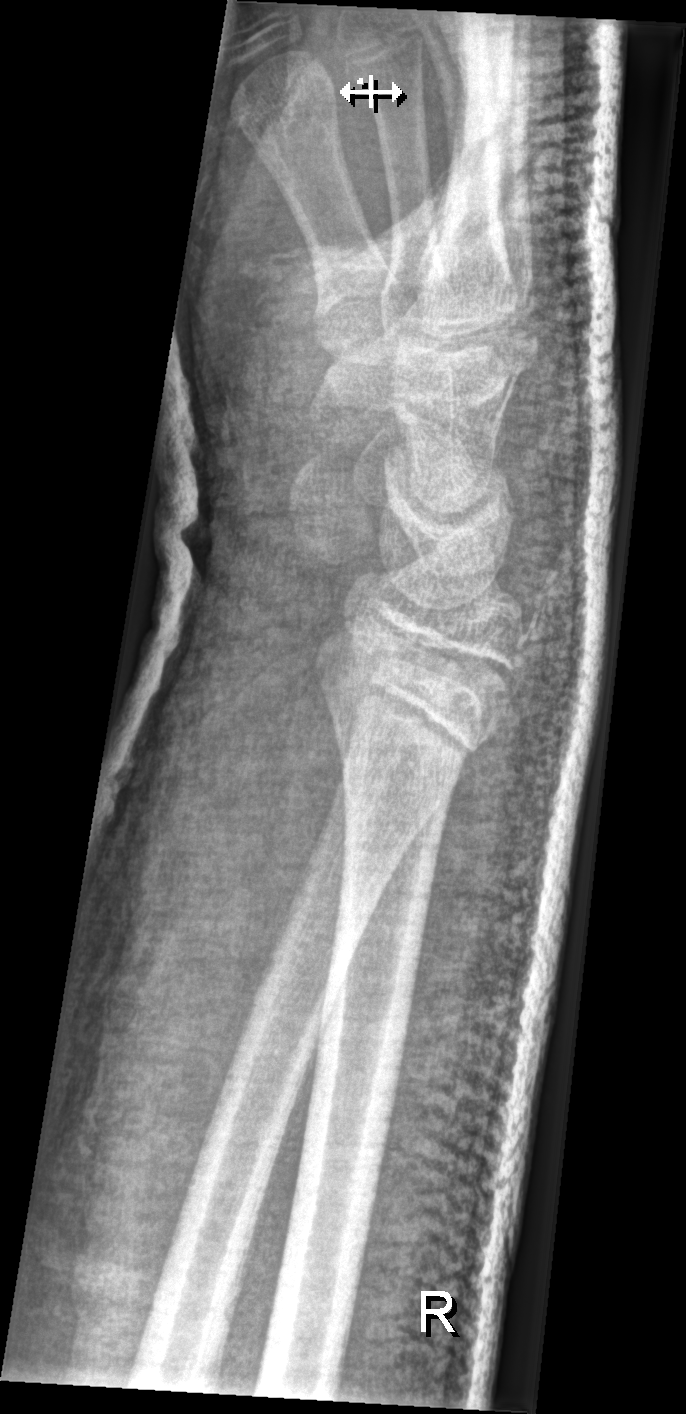
Lat projection, right wrist plain film, age 14.9 y, male, follow-up study, imaged through cast, 686x1414.
{"_coords": "boxes as x1,y1,x2,y2 (top-left / bottom-right, pixel units)", "fracture": "<308,616>-<528,755>"}